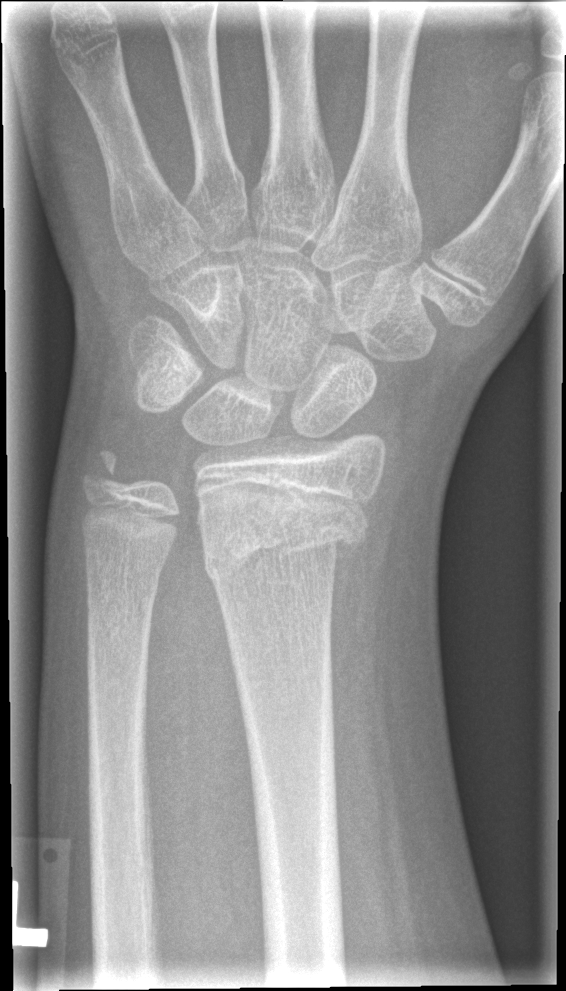
Left wrist radiograph · posteroanterior projection
Q: Locate any fractures.
A: Three fractures at (197, 489, 370, 586), (82, 567, 163, 620), (78, 445, 130, 500)
Q: What is the AO/OTA classification?
A: AO code 23r-M/3.1; 23u-M/2.1; 23u-E/7